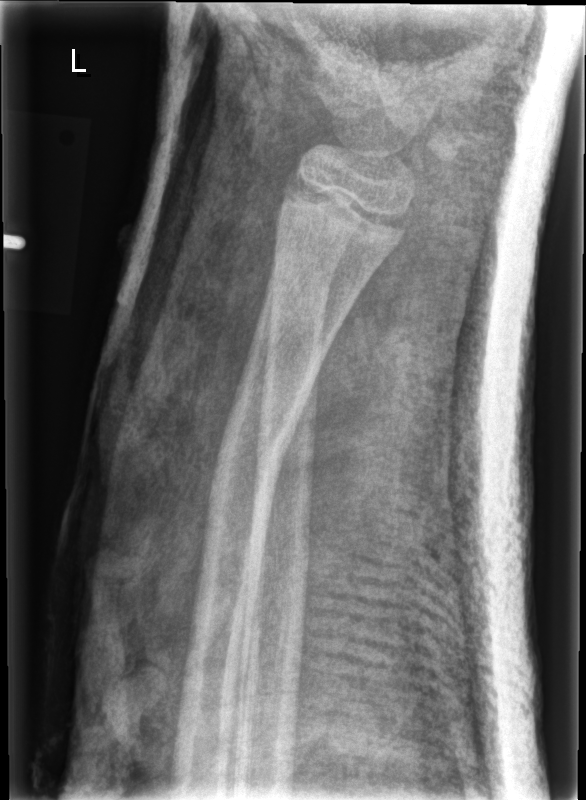
Left wrist X-ray · lat · male, 10 yo · subsequent exam:
(bounding boxes in image-pixel xyxy)
AO code = 22r-D/2.1
bone fracture = 1 @ 201 395 306 512